L pediatric wrist radiograph · frontal projection · pediatric patient (boy, age 3.9) · subsequent exam · cast present.
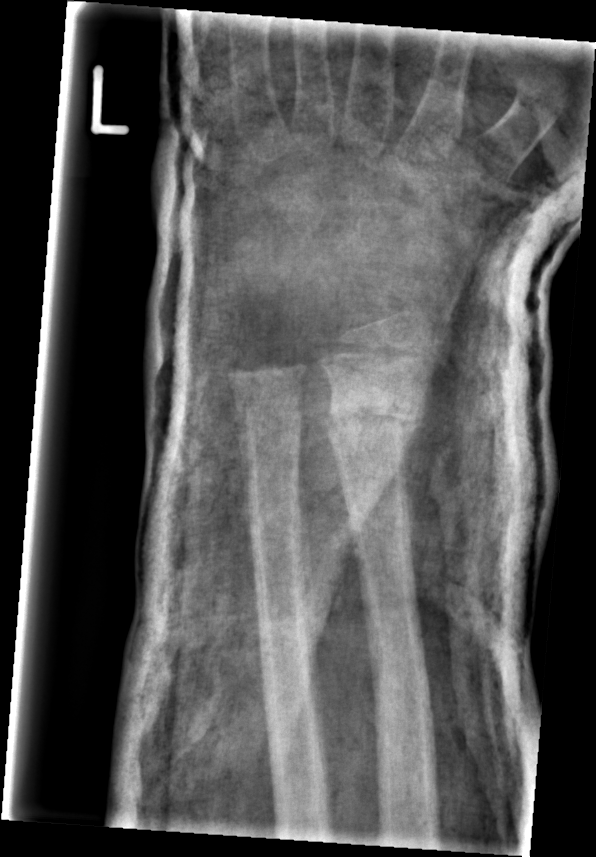 (coordinates are [x1, y1, x2, y2] in image pixels)
Fracture = (left=324, top=377, right=421, bottom=459) (left=224, top=373, right=307, bottom=435)
Periosteal reaction = (left=229, top=378, right=252, bottom=536)